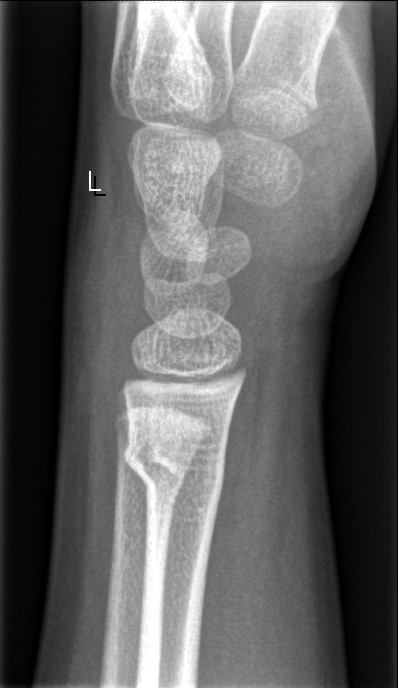 Lateral projection | left wrist pediatric wrist radiograph | 8.5-year-old male —
Fracture classified AO/OTA 23-M/2.1. Bone fracture — [x1=120, y1=427, x2=235, y2=502].